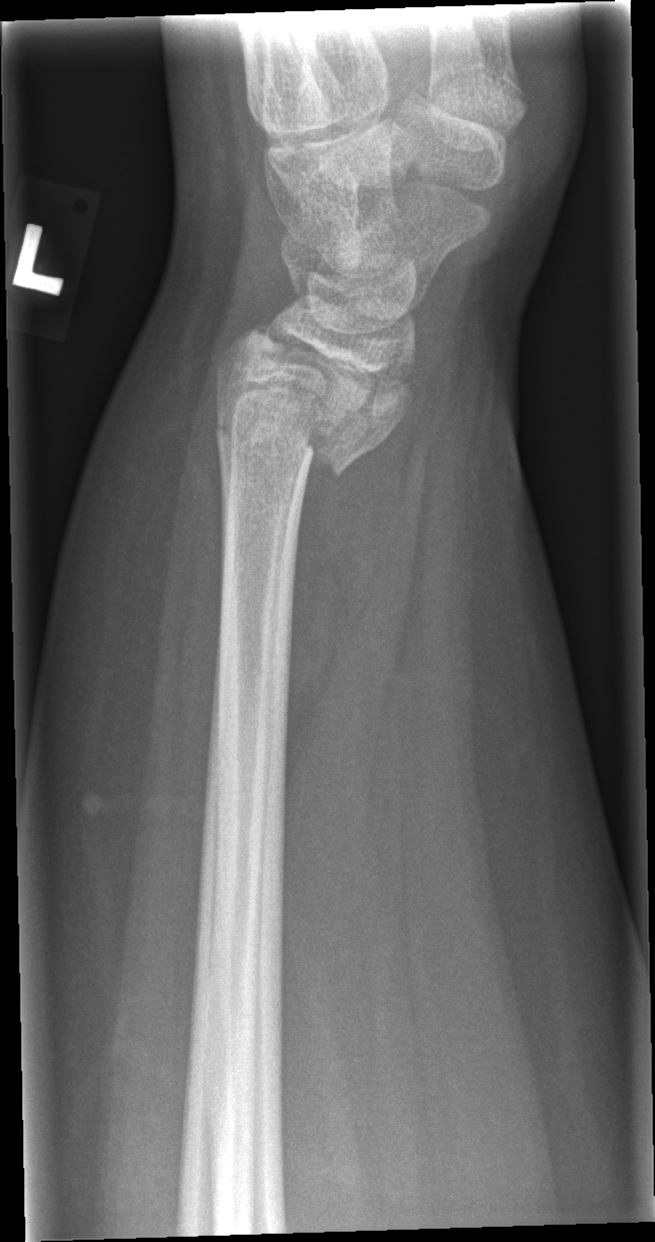

Lateral projection | left wrist XR | image size 655x1242
Fx = 202,383,411,503